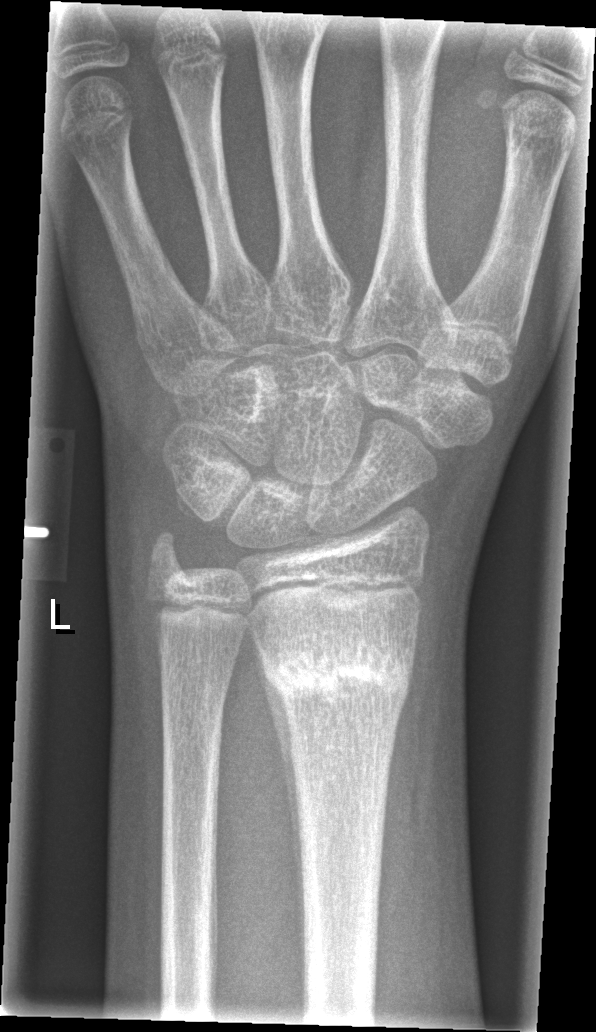

Left wrist XR; posteroanterior; follow-up study
• Bounding boxes in image-pixel xyxy.
• AO/OTA classification: 23r-M/2.1; 23u-E/7.
• Two fractures at bbox(254, 622, 419, 727); bbox(140, 527, 198, 589).
• Periosteal new bone — bbox(254, 636, 307, 968).
• Decreased bone density (osteopenia).